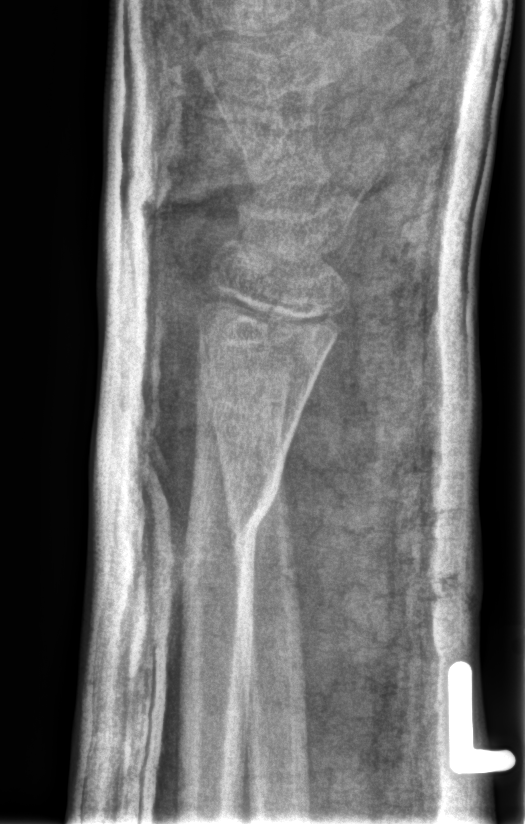 Lateral | L wrist radiograph | imaged through cast
Pixel coordinates, top-left origin, xyxy. Fx: [181, 466, 284, 567].